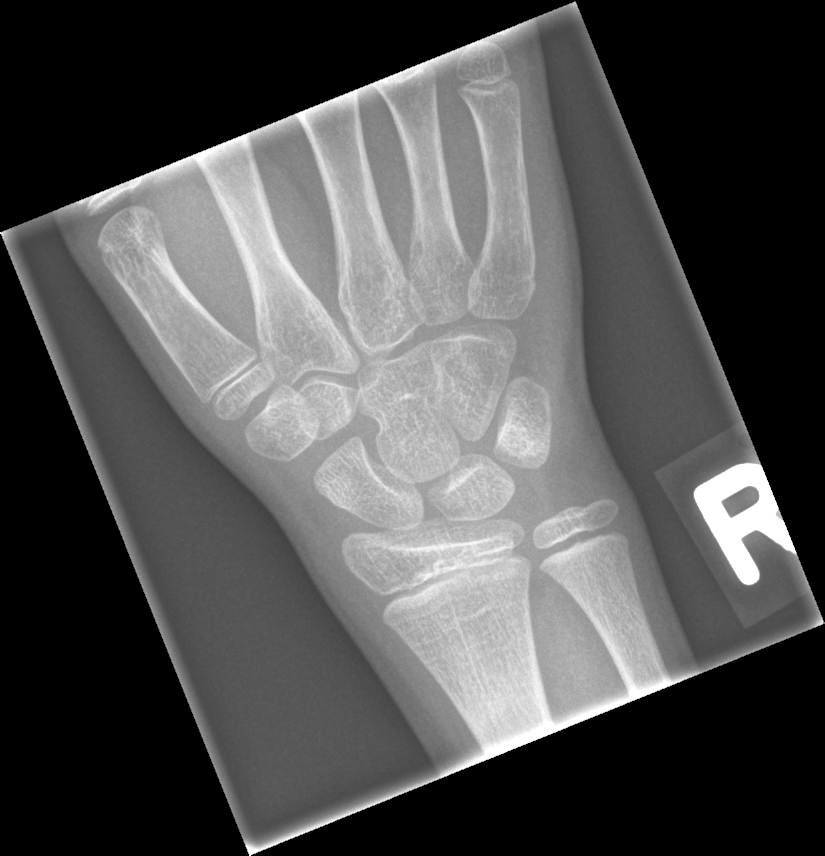

AP view, R pediatric wrist radiograph —
• Fracture — [451, 661, 552, 736].